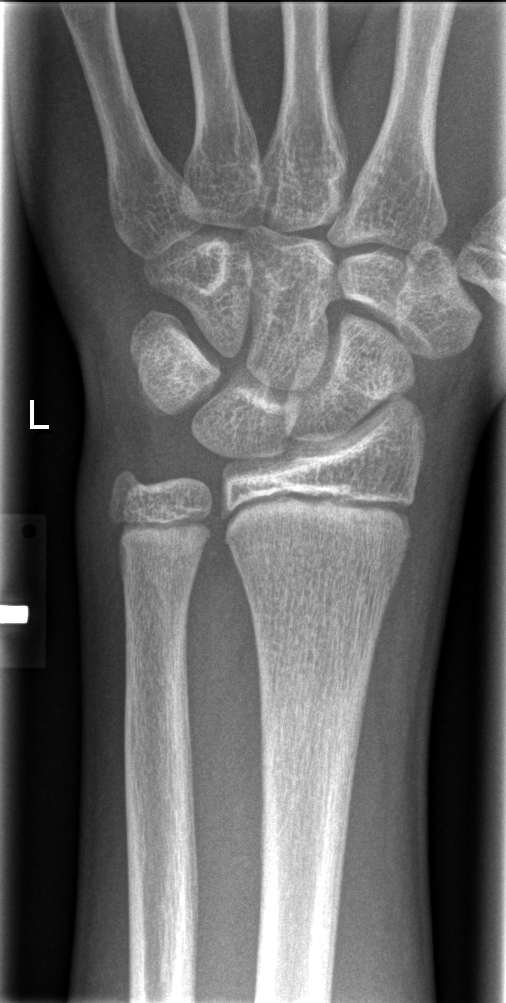 L wrist X-ray · posteroanterior · male, 14.2 yo · 506 by 1003 pixels —
AO code 23r-M/2.1. Fracture present, though not clearly seen in this view.